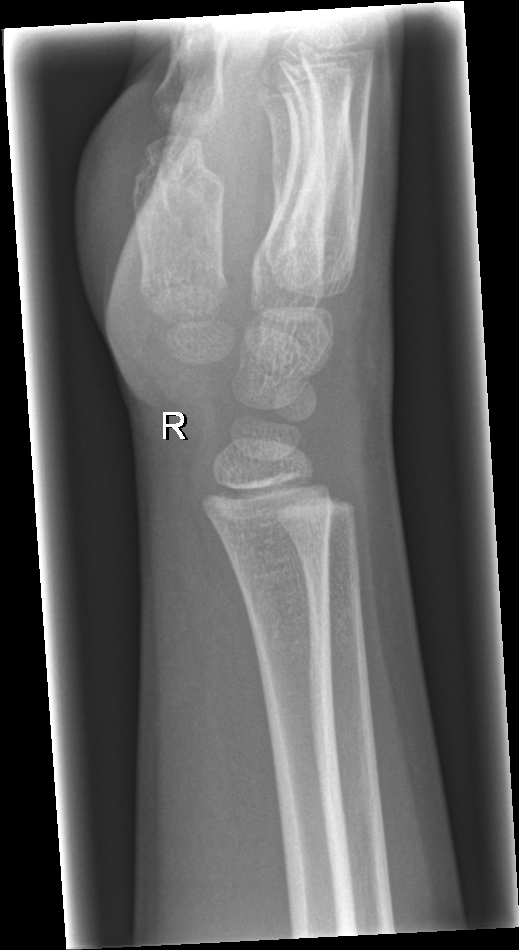 Lateral view, right wrist X-ray, 7.3-year-old boy —
No fracture bounding box.